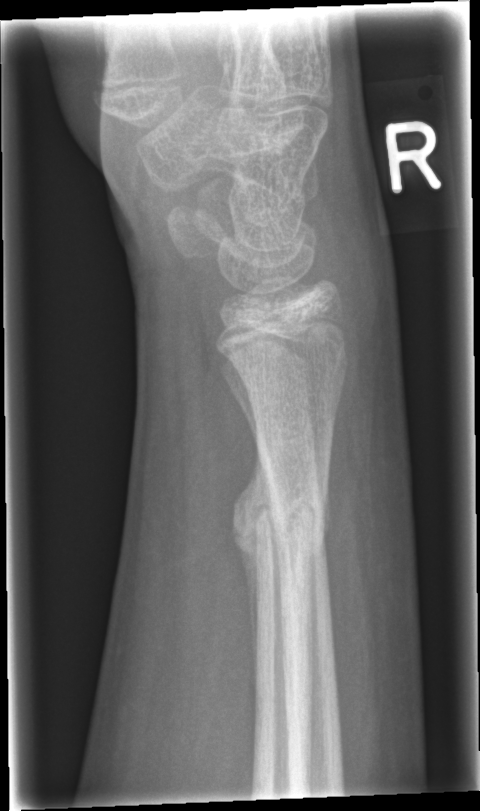 Lat, right pediatric wrist radiograph, age 9.4 y, girl, follow-up.
FINDINGS: Periosteal reaction: <231,440>-<278,698>. Fracture classified AO/OTA 23r-M/3.1; 23u-M/2.1. Bone fracture identified at <230,463>-<332,565>.